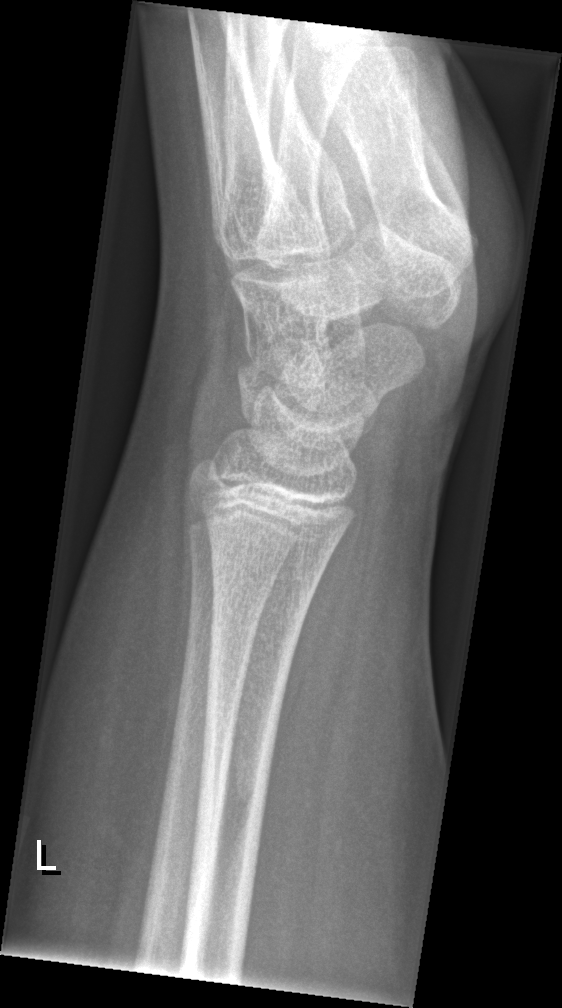

Lat view | L plain radiograph of the wrist | pediatric patient (boy, age 11.1) | image size 562x1008.
No fracture labeled.